Left wrist X-ray, lat view, age 13.1 y, male, detector: Siemens.

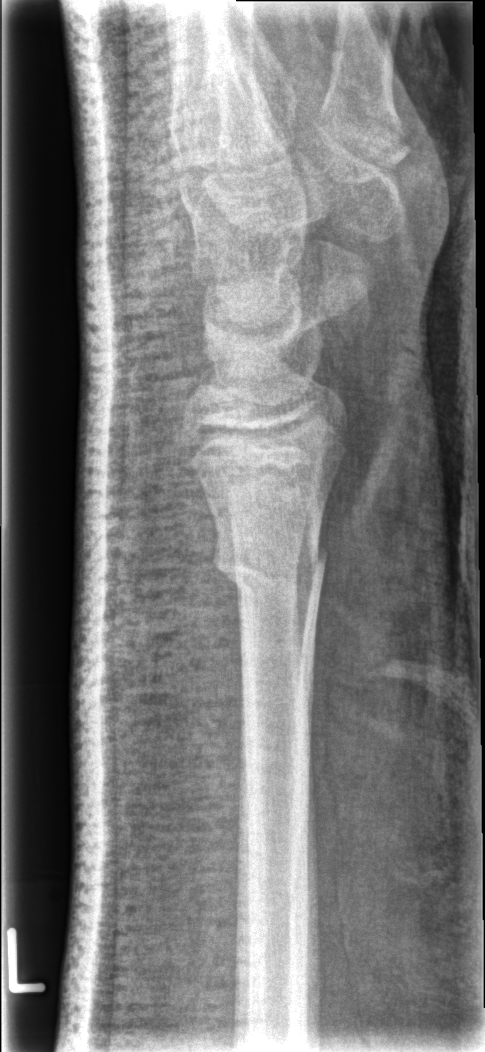 Bounding boxes in image-pixel xyxy. Bone fracture — (left=211, top=540, right=331, bottom=598).